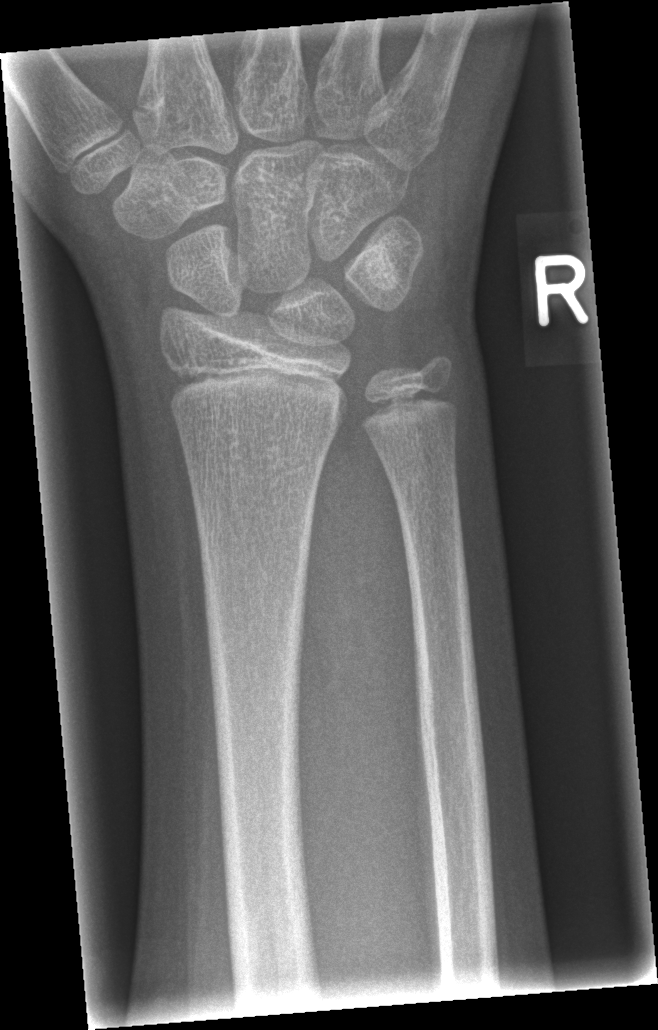

R wrist XR, PA/AP view, initial study, 94.8 mm image width:
Bone fracture = none labeled